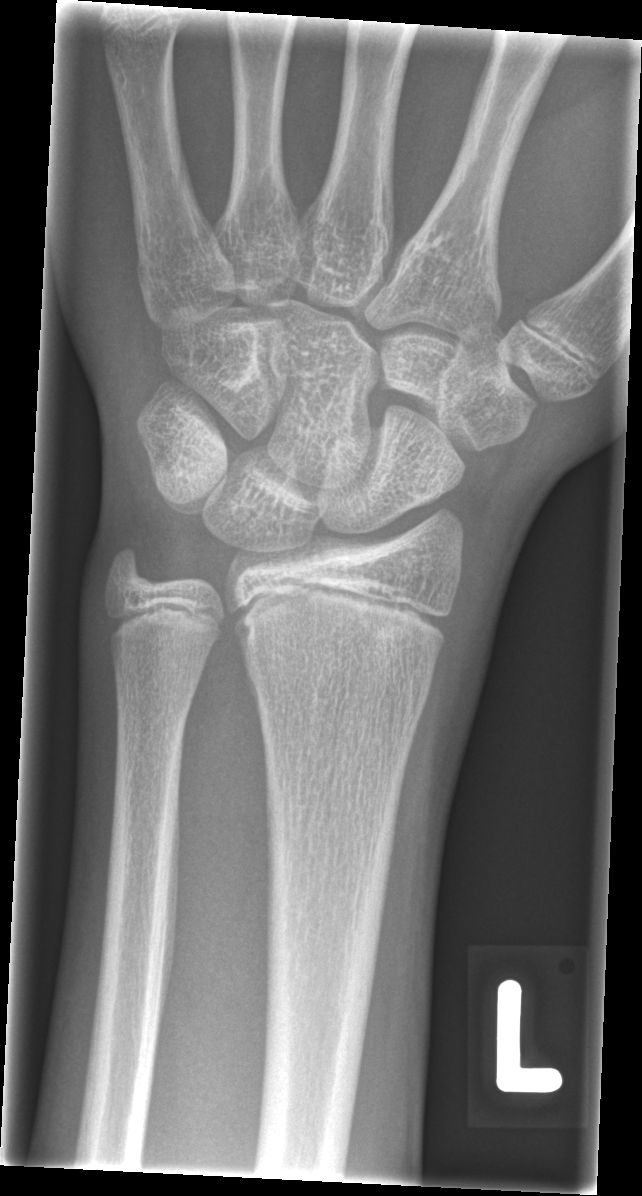
AP projection | left wrist plain film | 642x1196
Fx — bbox(245, 652, 440, 737).